Right pediatric wrist radiograph, lat view, subsequent exam, imaged through cast:
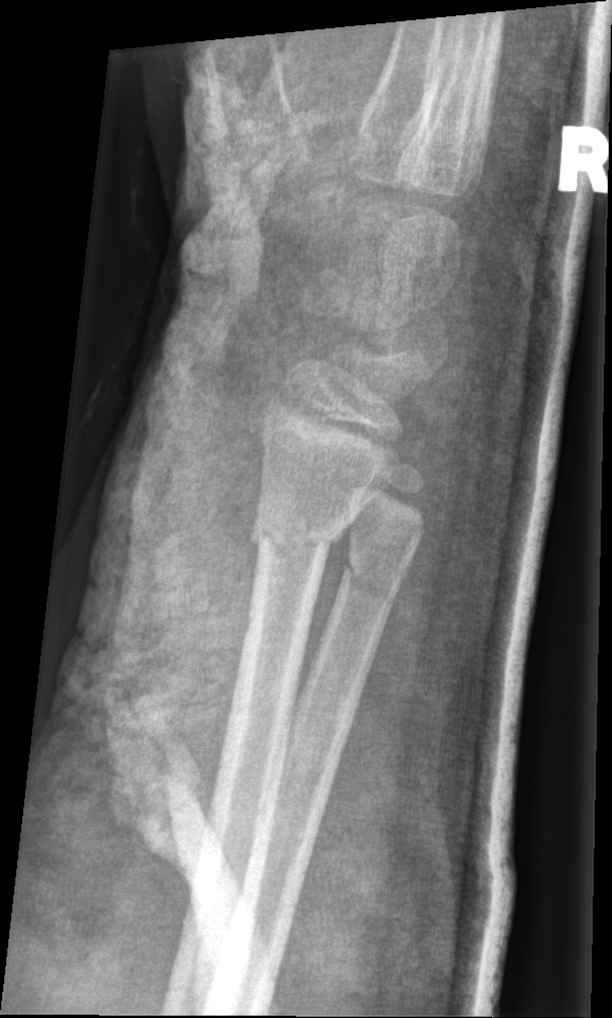
{
  "fracture": "2 @ bbox(241, 506, 356, 567); bbox(338, 549, 406, 617)",
  "ao": "23r-M/3.1; 23u-M/2.1"
}